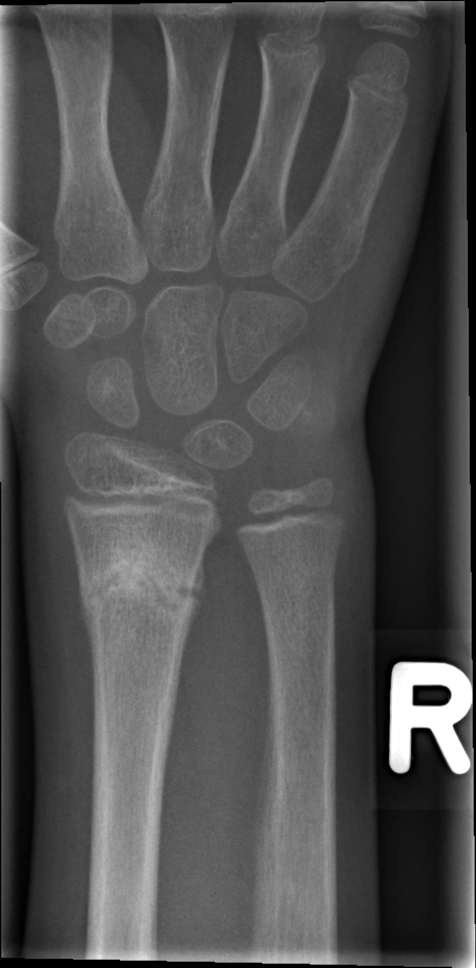

Posteroanterior view; right wrist pediatric wrist radiograph; pediatric patient (male, age 8.7); 476 x 968 px
One bone fracture at (left=76, top=557, right=206, bottom=633).
AO/OTA classification: 23r-M/3.1.